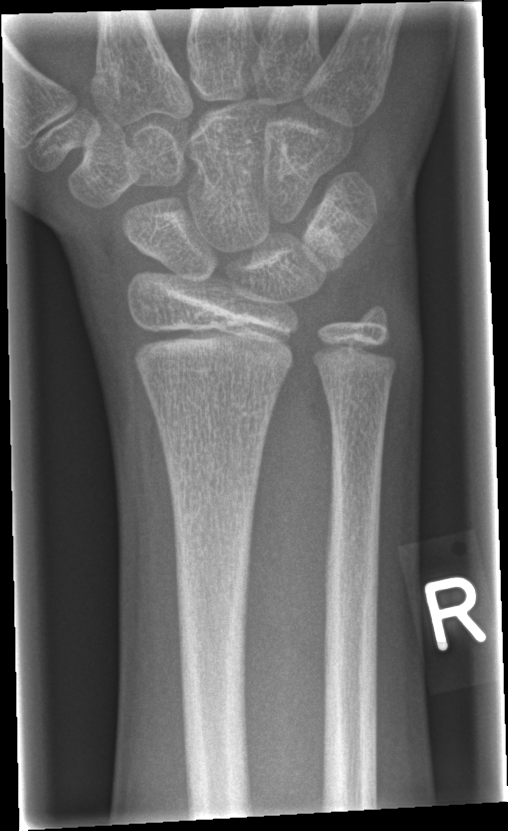

Frontal projection; right wrist XR; 9.3-year-old girl:
FINDINGS — No fracture bounding box.